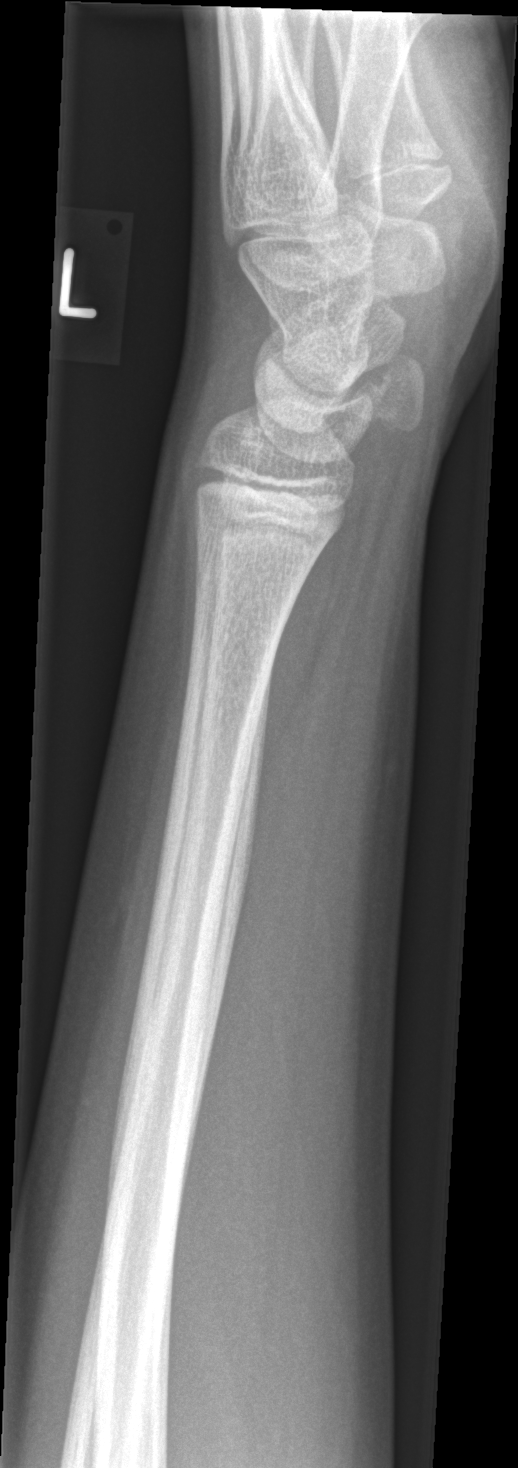 Left wrist plain radiograph of the wrist, lateral projection, 13.2y M, image 74.6 mm wide.
• Fx: none.